Lat projection, L plain radiograph of the wrist, acquired on Siemens, image width 77.2 mm 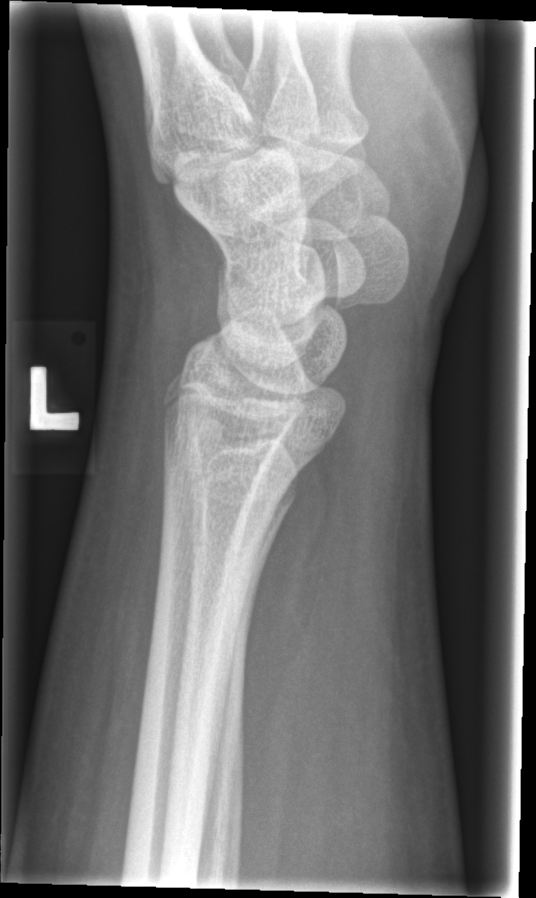 No fracture annotation.